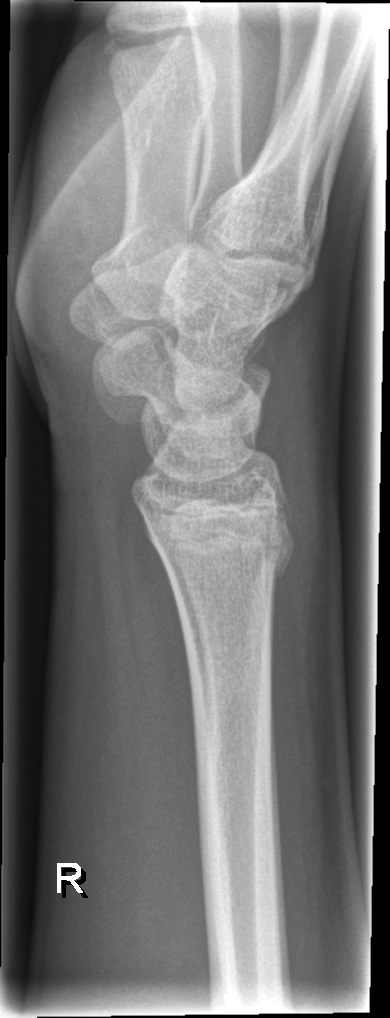
Rt wrist XR; lateral; 390x1018 —
(boxes as x1,y1,x2,y2 (top-left / bottom-right, pixel units))
Q: Locate any fractures.
A: Bone fracture: bbox(151, 523, 299, 592)
Q: AO code?
A: AO/OTA classification: 23r-M/2.1